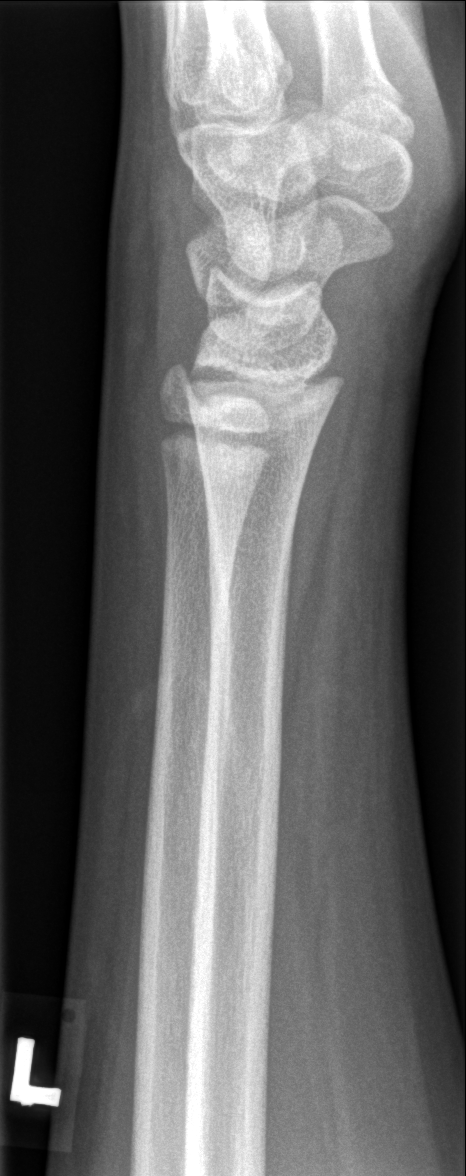 Lat view · L wrist plain film · pediatric patient (male, age 12.9).
- Fracture: none labeled.